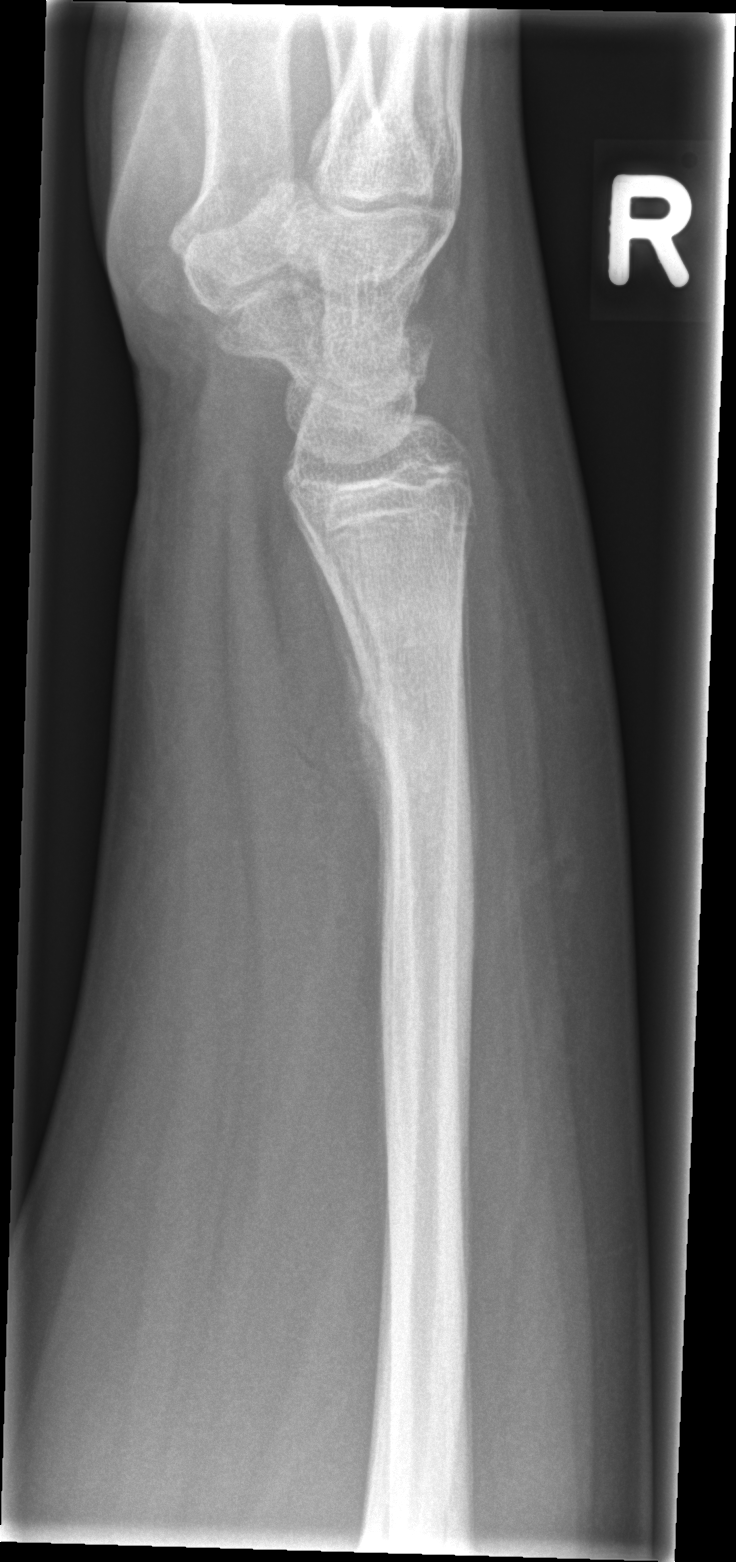
R pediatric wrist radiograph | lateral view | 15.6-year-old male | image size 736x1562
{
  "ao": "22r-D/2.1; 23u-M/2.1",
  "fracture": "(352, 655, 472, 769)",
  "periostealreaction": "(305, 536, 392, 916); (462, 561, 482, 884)",
  "softtissue": "(469, 402, 620, 1053)"
}